Posteroanterior projection, left wrist pediatric wrist radiograph, index exam, 572 x 1012 px. 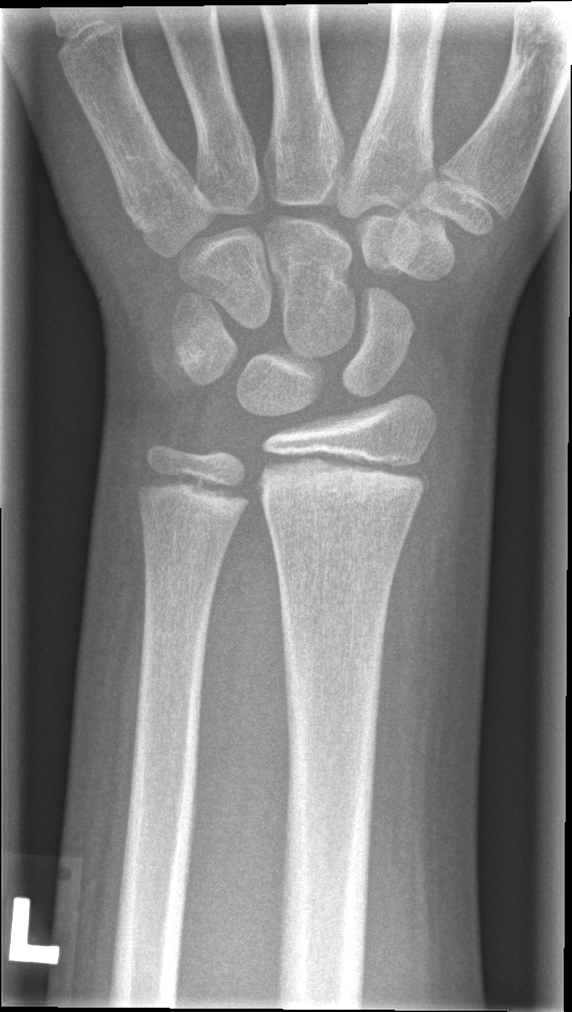
Findings: (coordinates are [x1, y1, x2, y2] in image pixels) One fracture at (left=253, top=445, right=436, bottom=508).